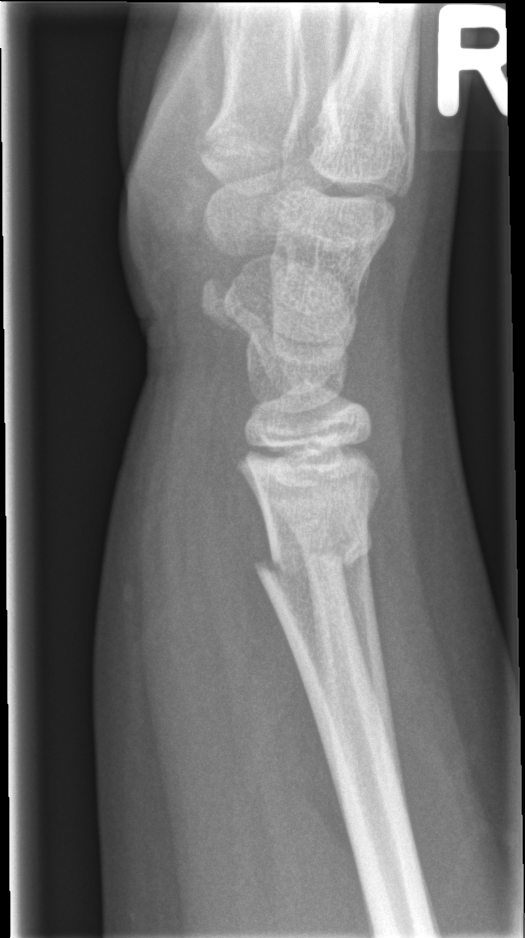
Right wrist plain film, lat, male, 10.5 yo, 525 x 938 px.
• Fx: [x1=248, y1=517, x2=374, y2=596].
• Fracture classified AO/OTA 23r-M/3.1.